PA view · Lt plain radiograph of the wrist · boy, 6 yo.
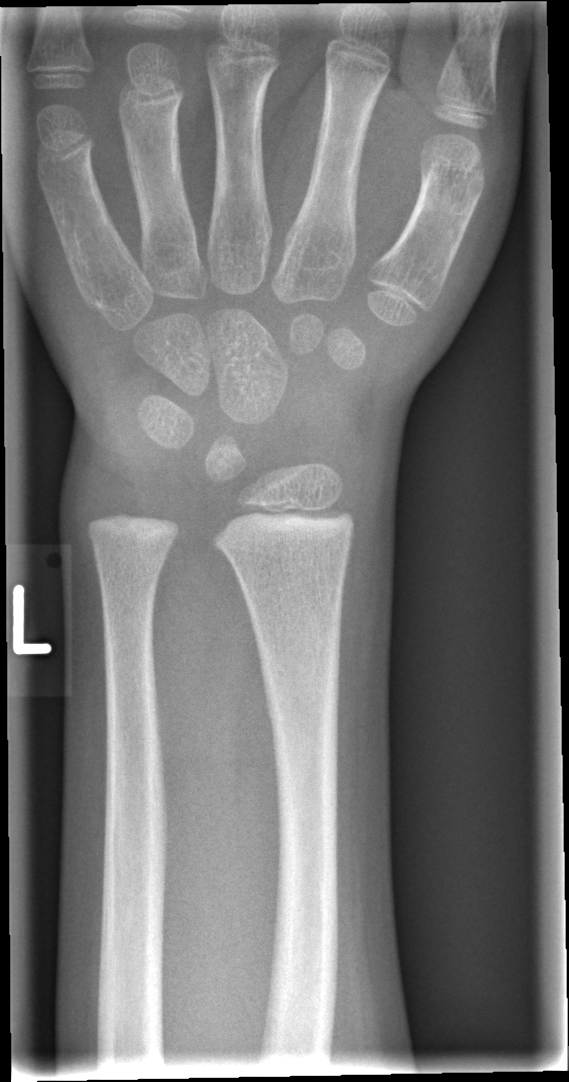
• Fx: none.